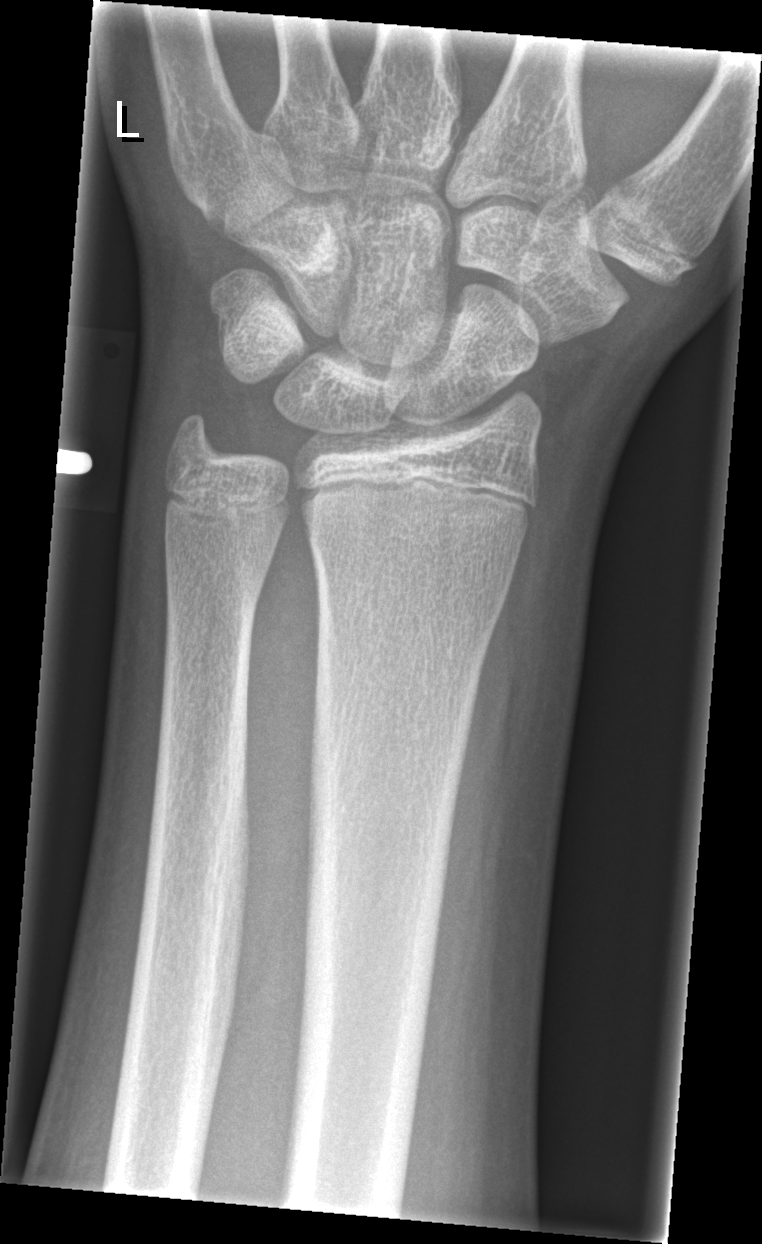
Posteroanterior projection | Lt wrist radiograph | boy, 17.1 yo:
FINDINGS — No fracture labeled.